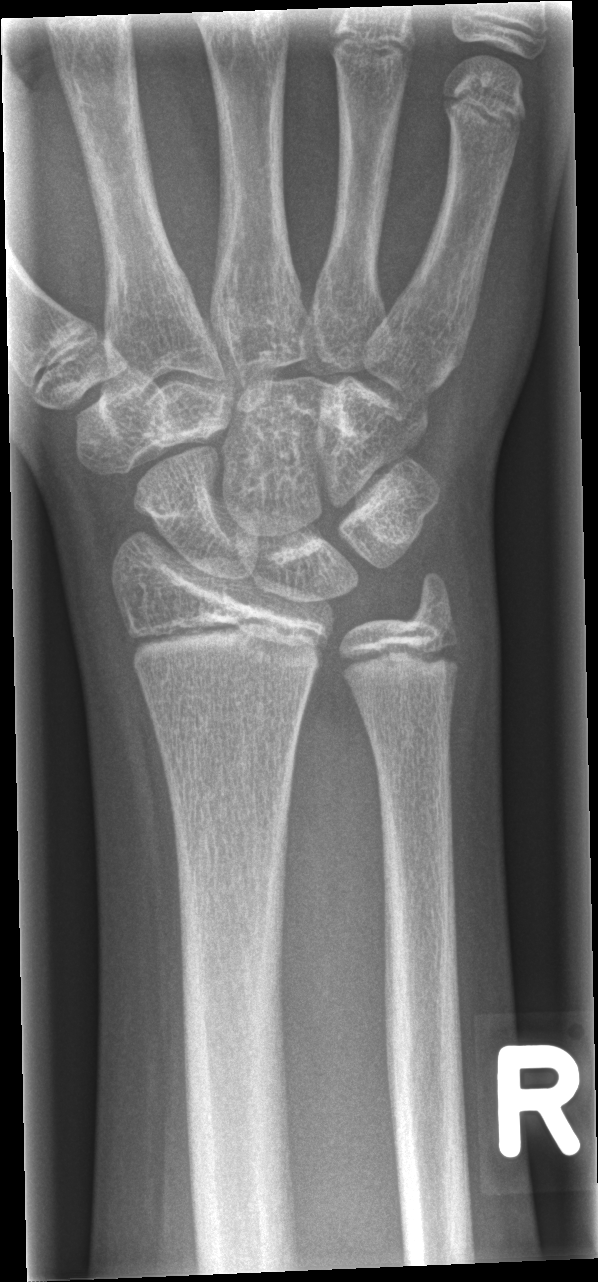

PA projection, Rt plain radiograph of the wrist, 13.6-year-old boy.
Q: Is there a fracture?
A: No fracture bounding box